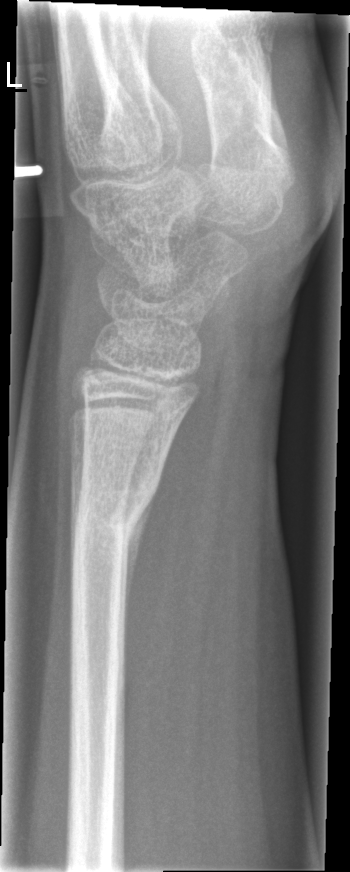

L pediatric wrist radiograph · lateral · 9.7-year-old girl —
Fracture — <59,469>-<160,570>.
One periosteal reaction at <124,481>-<158,639>.
Fracture classified AO/OTA 23r-M/2.1.